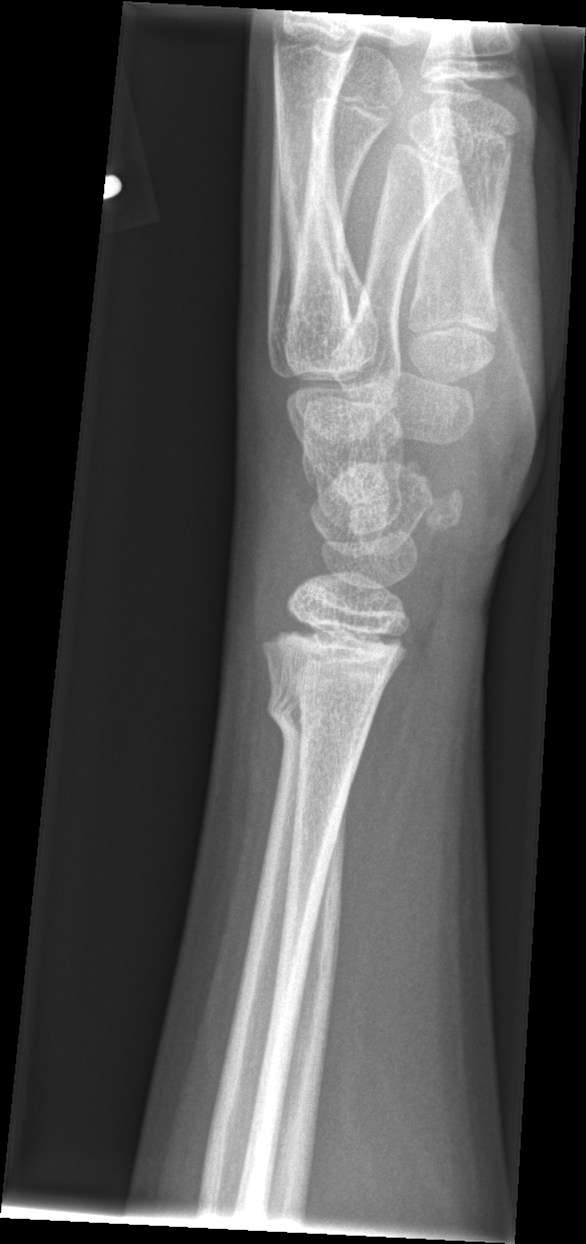
L wrist X-ray · lateral · pediatric patient (boy, age 9.5) · initial study —
(bounding boxes in image-pixel xyxy)
fracture = 1 @ [x1=264, y1=680, x2=376, y2=754]
AO/OTA = 23r-M/2.1